Lat view, Lt wrist plain film, male, 12.3 yo. 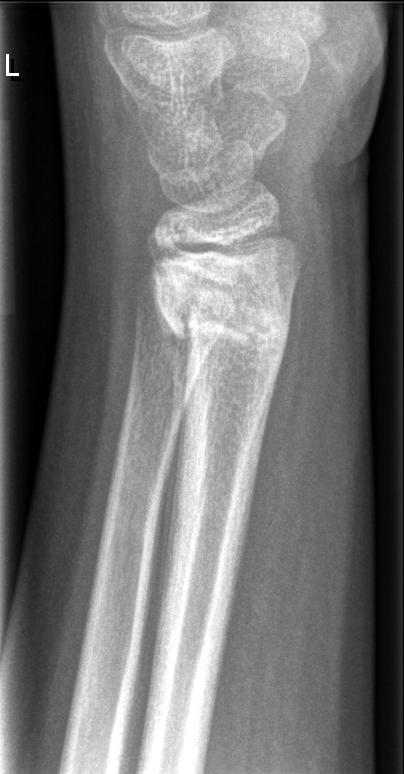 Q: Bone density?
A: Decreased bone density (osteopenia)
Q: Is there a fracture?
A: Fracture: [x1=153, y1=270, x2=298, y2=364]
Q: Any periosteal thickening?
A: Periosteal thickening — [x1=154, y1=289, x2=189, y2=631]
Q: AO code?
A: AO code 23r-M/3.1